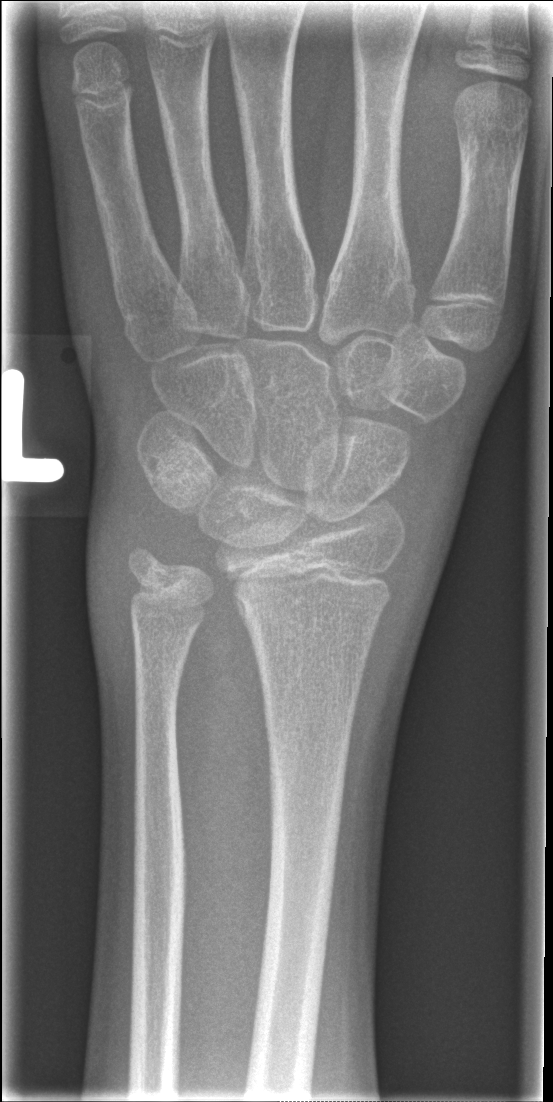
AP projection, Lt wrist X-ray, girl, 10.2 yo, image 79.6 mm wide —
fracture: none labeled
osteopenia: present